Lateral projection, right wrist plain film, 5.1-year-old male. 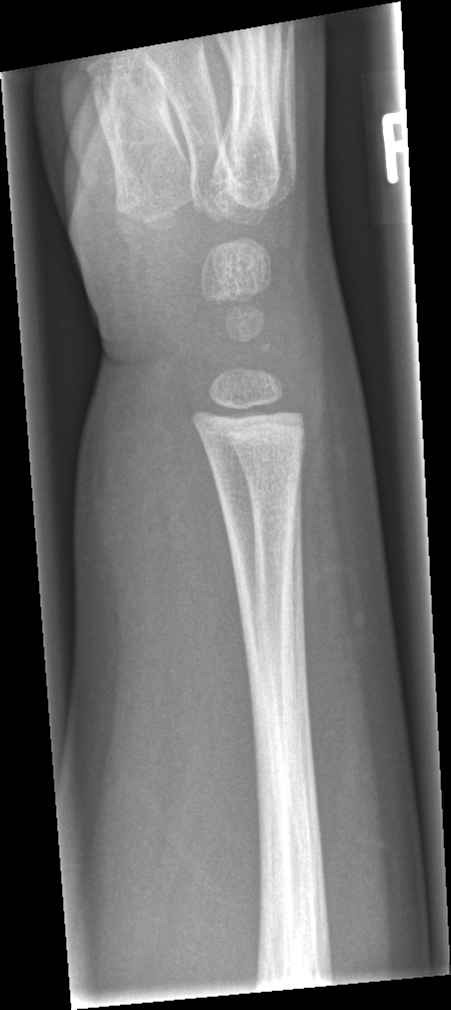
• Fx: none.